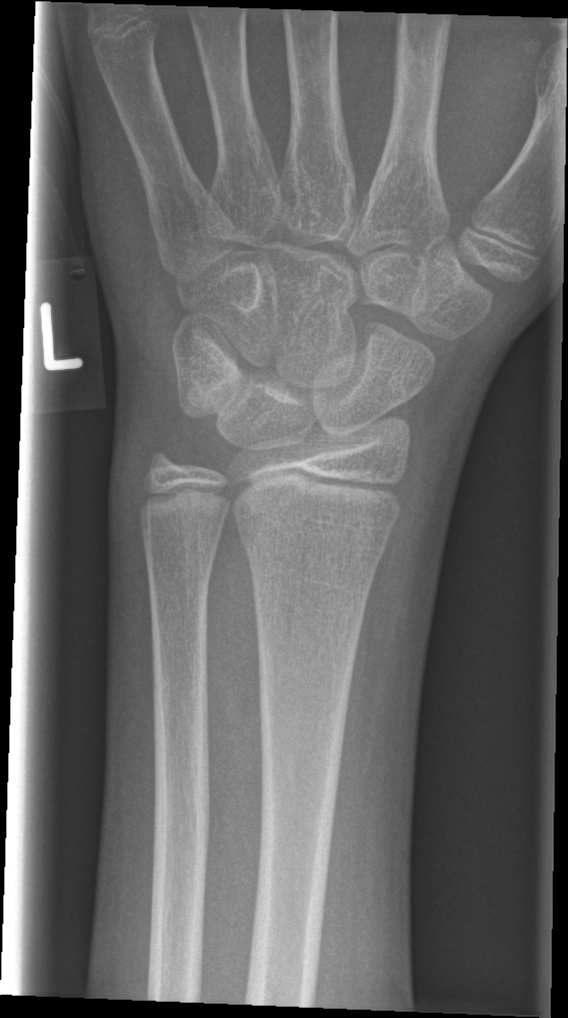 L wrist XR · PA · presentation radiograph —
bone fracture = <233,511>-<400,570>
AO/OTA = 23r-M/2.1